Rt wrist XR; AP view; 10.6y M; subsequent exam 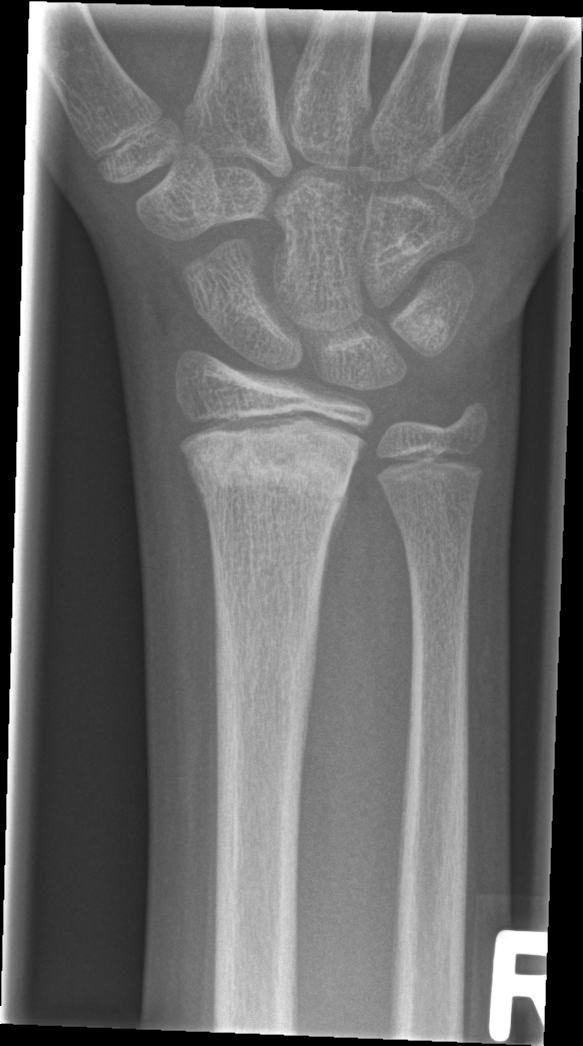
Findings: One periosteal thickening at bbox(323, 466, 354, 578). One bone fracture at bbox(186, 427, 353, 499).